Lat view; left wrist plain film; age 6.6 y, female —
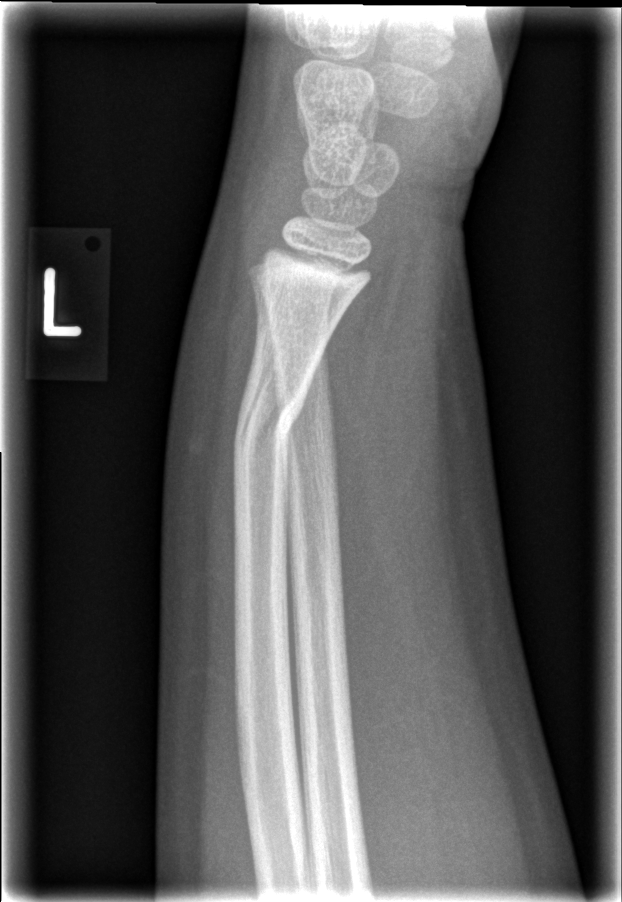

FINDINGS — AO/OTA classification: 23-M/2.1. Fx: bbox(232, 383, 310, 471).